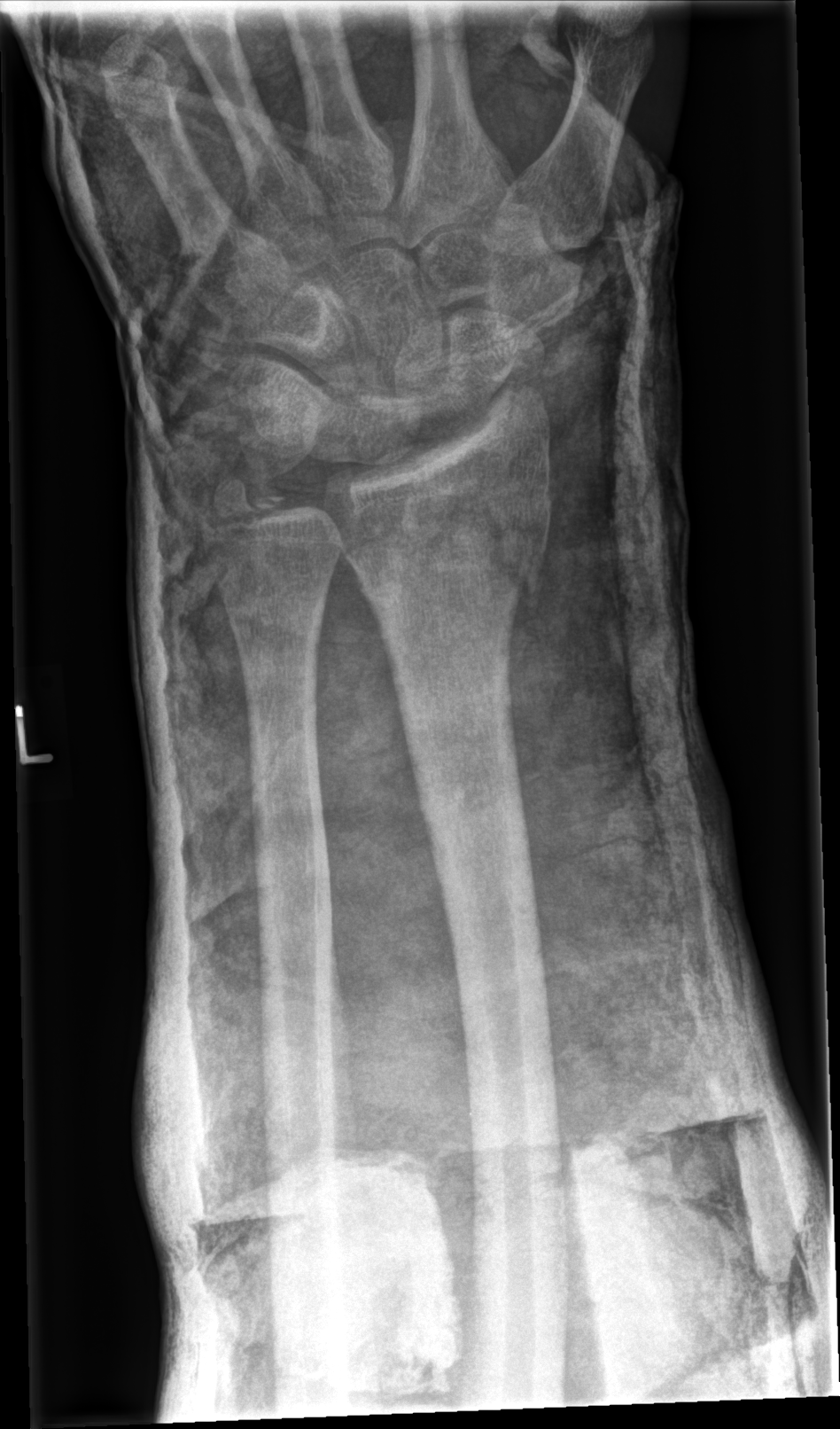 Left pediatric wrist radiograph, frontal, pediatric patient (male, age 18), subsequent exam, cast in situ:
(bounding boxes in image-pixel xyxy)
Q: AO code?
A: AO code 23r-M/3.1; 23u-E/7
Q: Locate any fractures.
A: Bone fractures — 334,484,557,620
  196,470,292,542